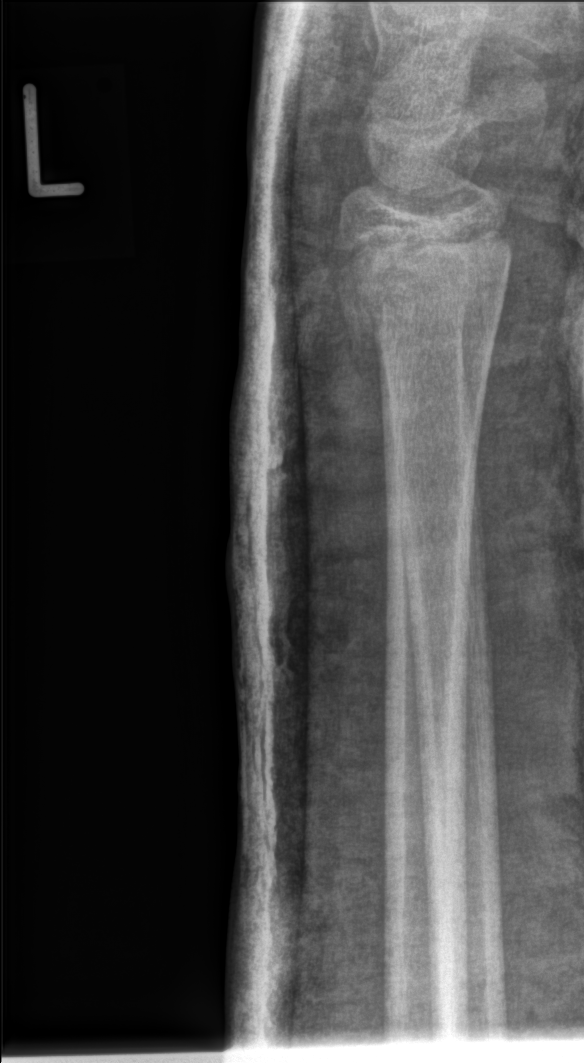

Left plain radiograph of the wrist; lat projection; 584 x 1063 px:
• Bounding boxes in image-pixel xyxy.
• AO/OTA classification: 23r-M/3.1; 23u-E/7.
• One Fx at 330 220 515 348.